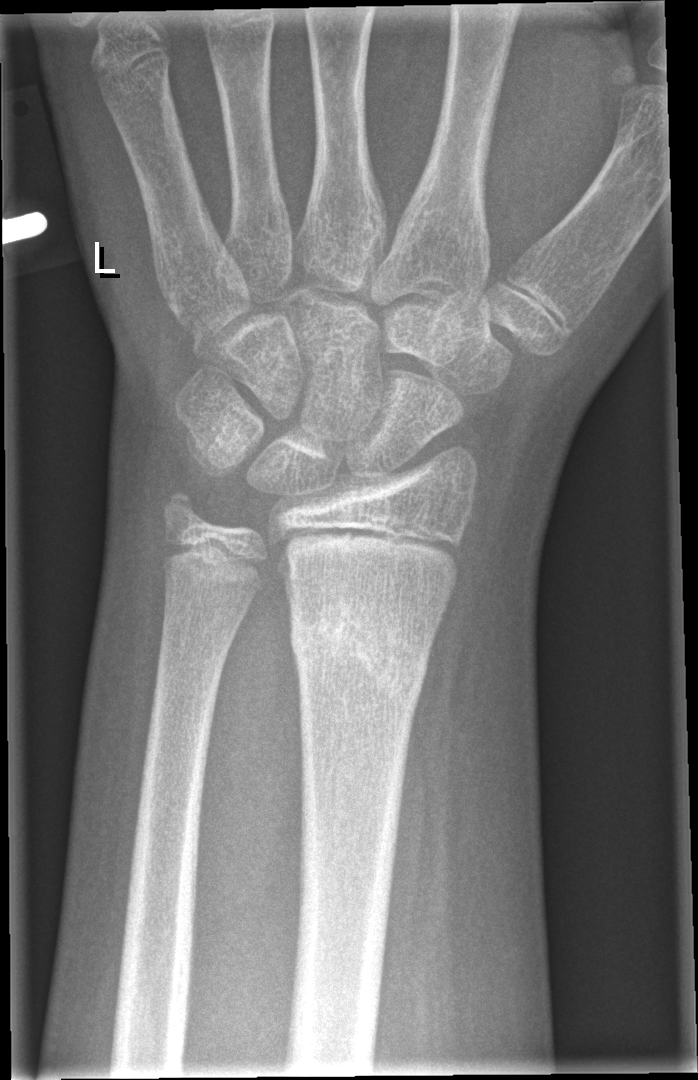 Frontal view, left wrist X-ray, pediatric patient (boy, age 12.1):
Coordinates are [x1, y1, x2, y2] in image pixels. Two Fx at [285, 590, 433, 727], [151, 481, 214, 546]. AO/OTA classification: 23r-M/2.1; 23u-E/7.